Left pediatric wrist radiograph | AP view | boy, 13.6 yo —

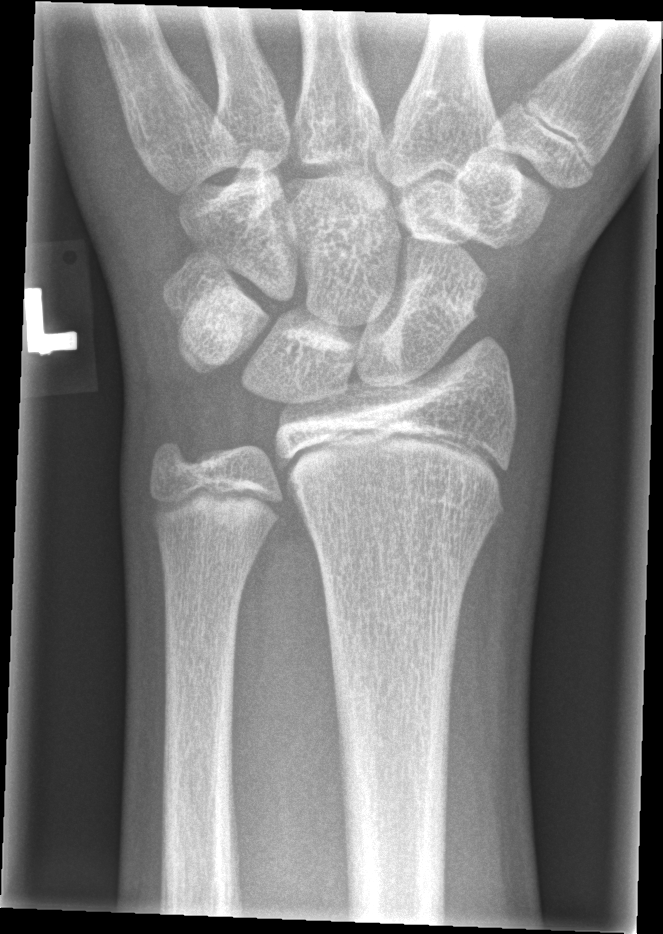 Fracture = none labeled